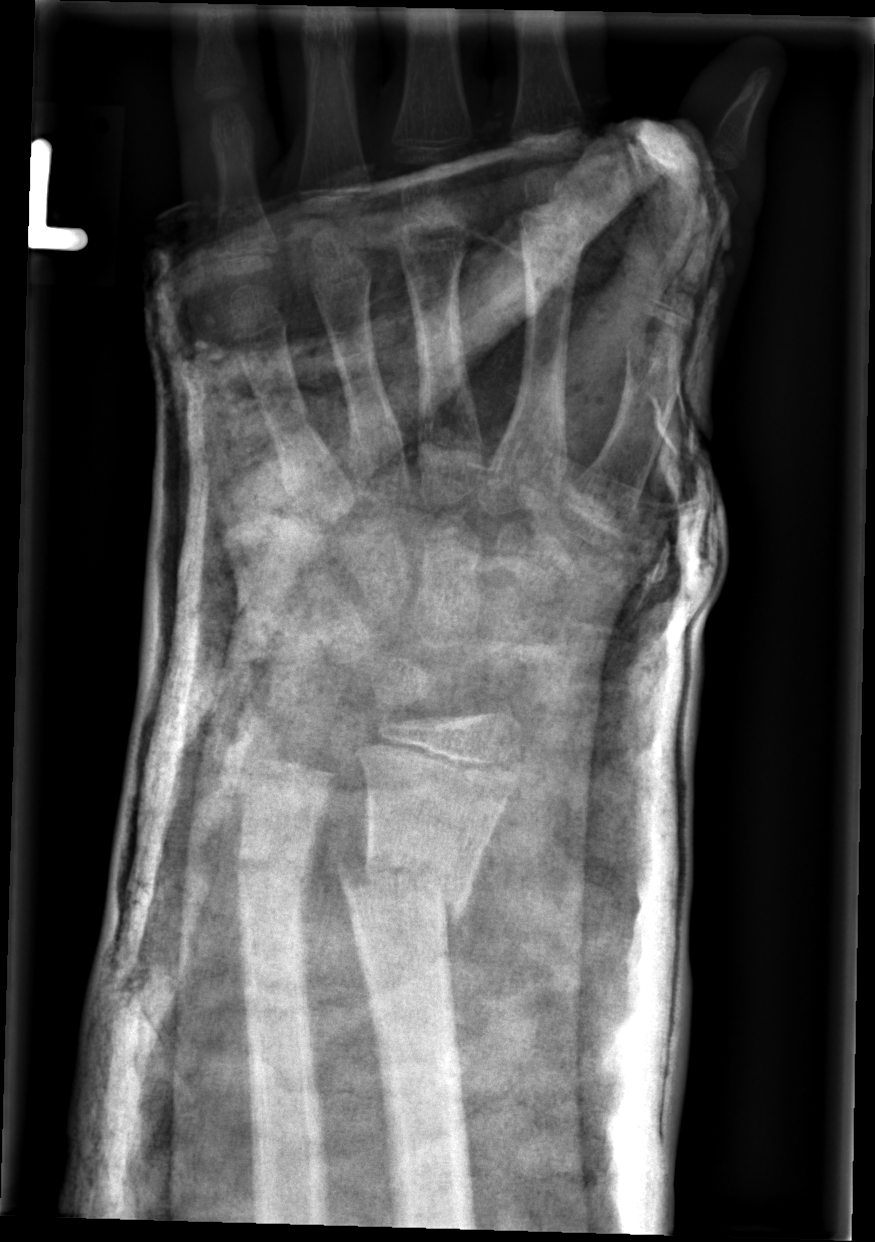

Frontal view, left wrist XR —
  fracture: [334, 831, 484, 961] [231, 833, 314, 908]
  ao: 23-M/3.1